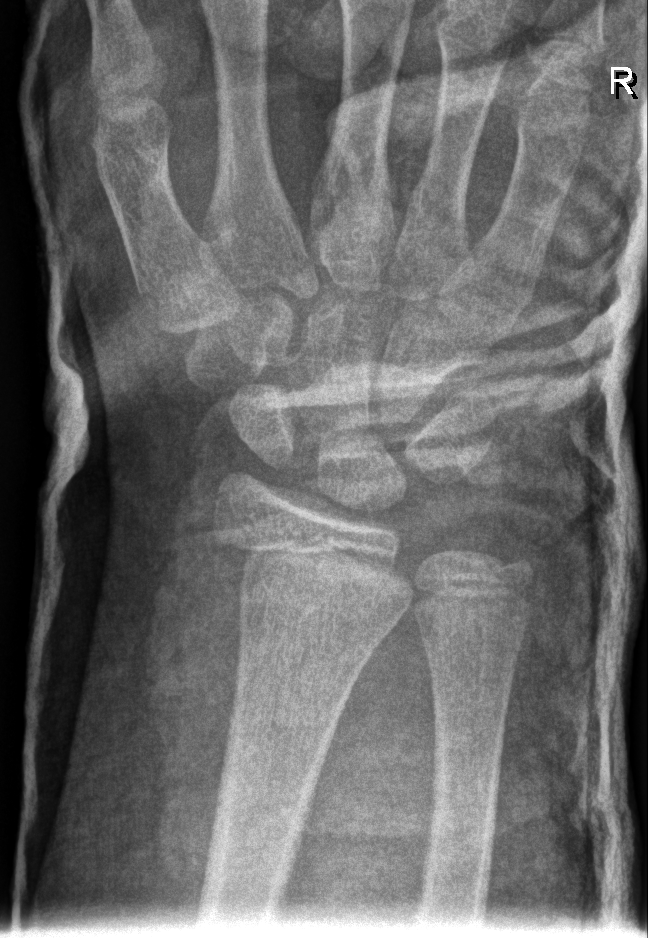

PA view · right wrist X-ray · age 12.6 y, male.
fracture = 205 523 421 618